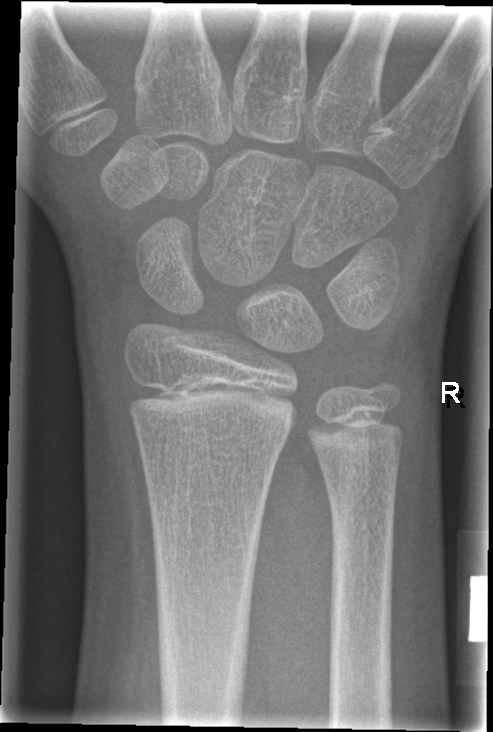

Rt plain radiograph of the wrist; posteroanterior; pediatric patient (boy, age 9.3); 493x732.
  fracture: none labeled